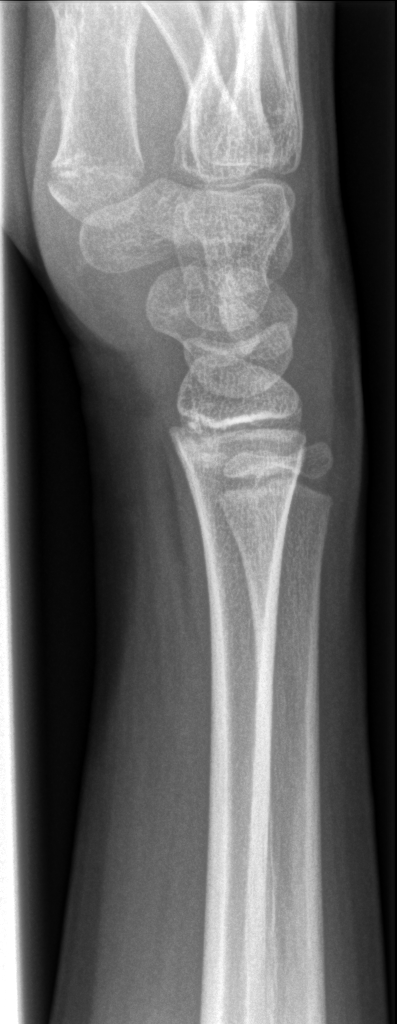 Lateral view | Rt wrist XR:
{"fracture": "none labeled"}